Left wrist X-ray · frontal projection · 10.6-year-old male · follow-up study · imaged through cast.

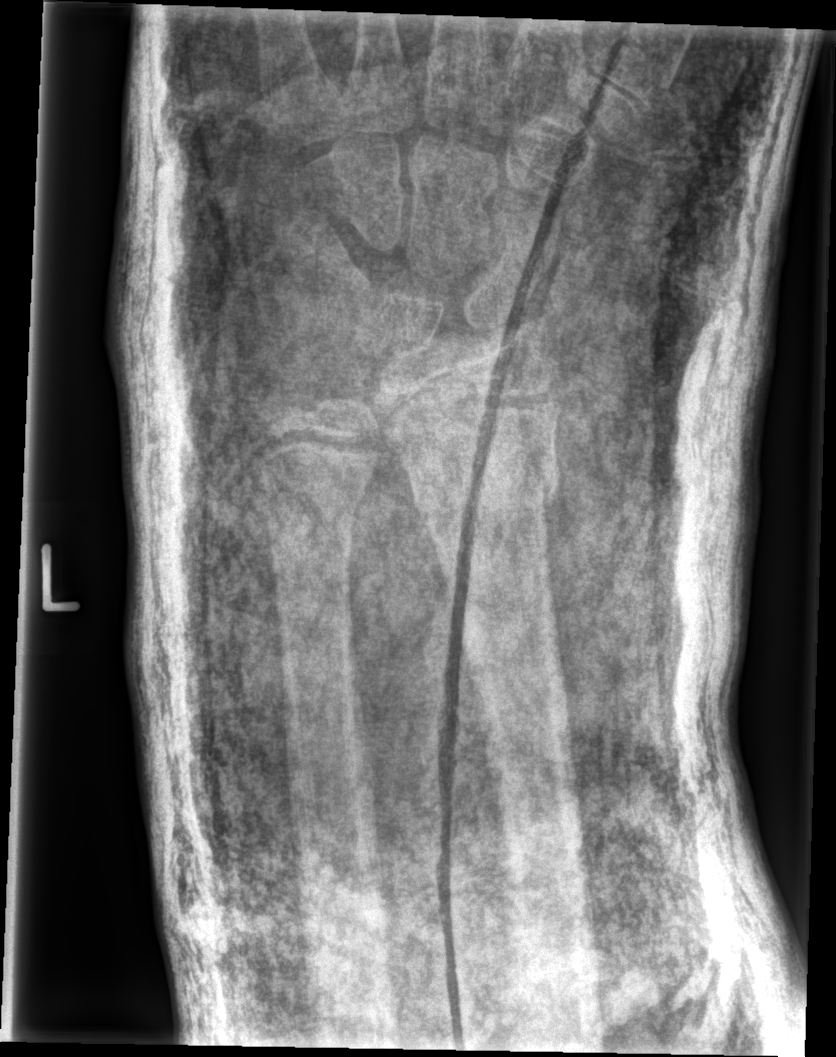 FINDINGS: AO code 23r-E/2.1; 23u-M/2.1. Fracture identified at [392, 416, 569, 539], [261, 507, 358, 574].